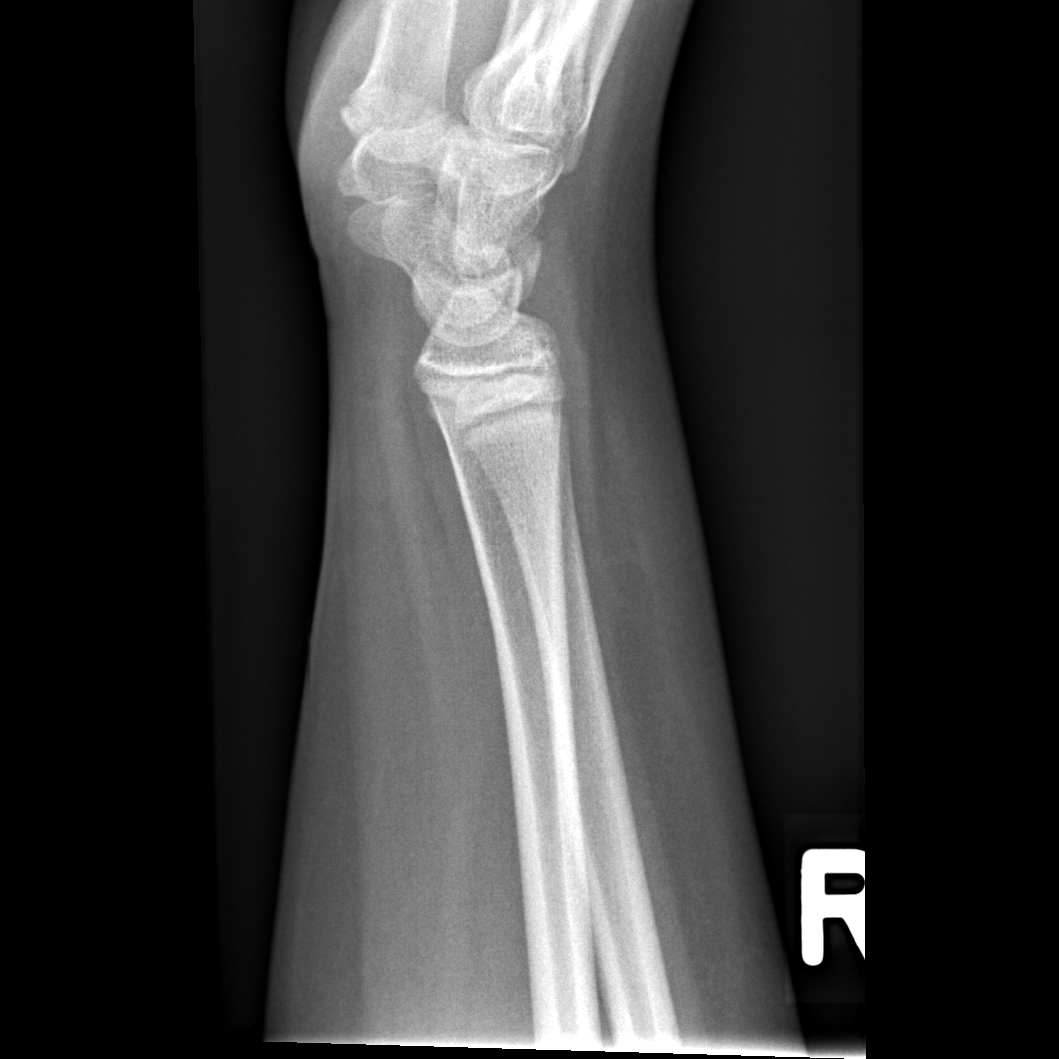 Right wrist XR, lateral, age 12.4 y, girl, presentation radiograph, detector: Agfa, 1059x1059
Fx = none labeled